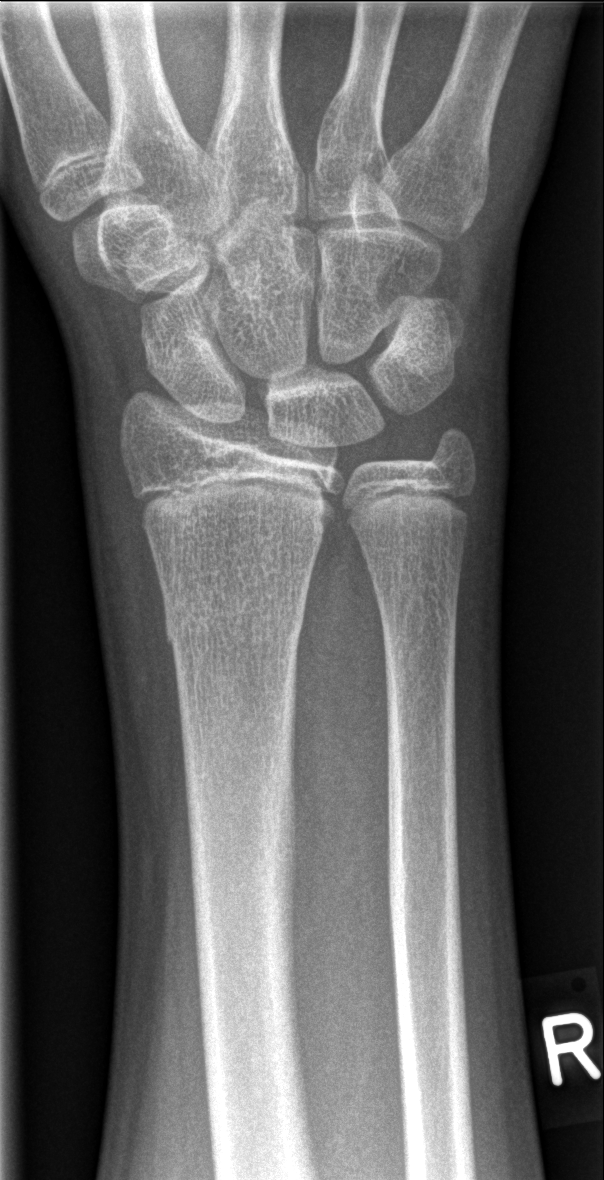 Right wrist plain film · frontal:
Bone fracture = 1 @ (160, 591, 310, 658)